Left wrist radiograph; frontal view; presentation radiograph. 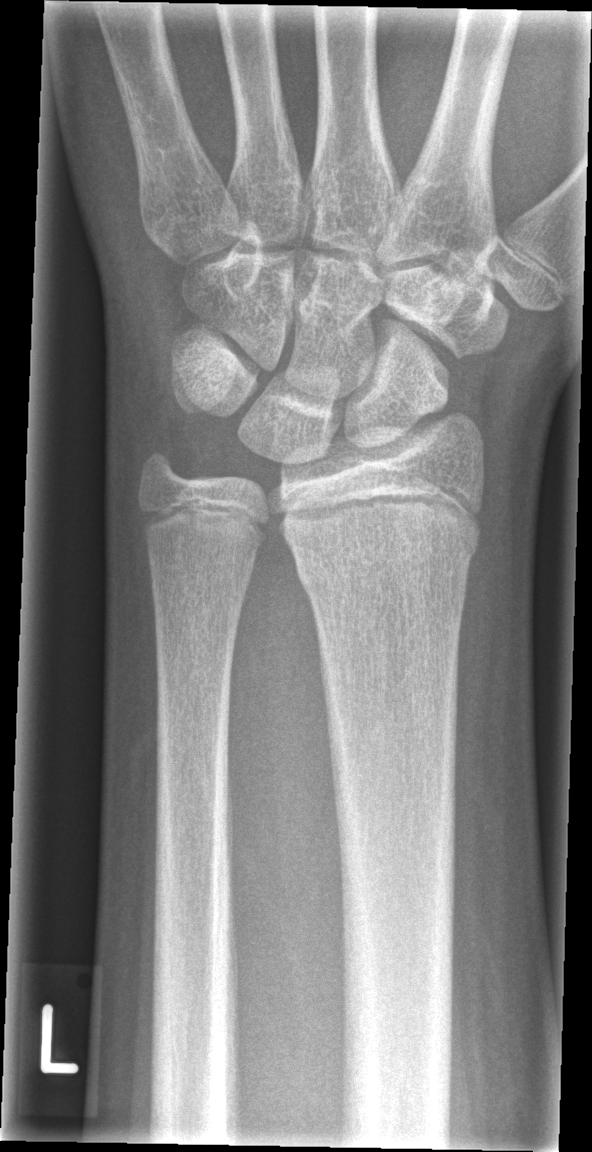   # pixel coordinates, top-left origin, xyxy
  fracture: 1 @ 289 520 484 598